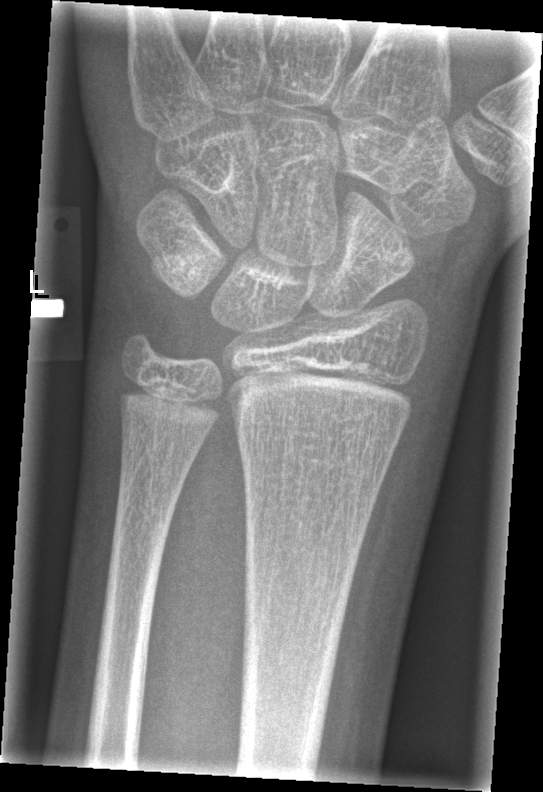

AP projection · left wrist radiograph · 13.1-year-old boy —
* No fracture bounding box.